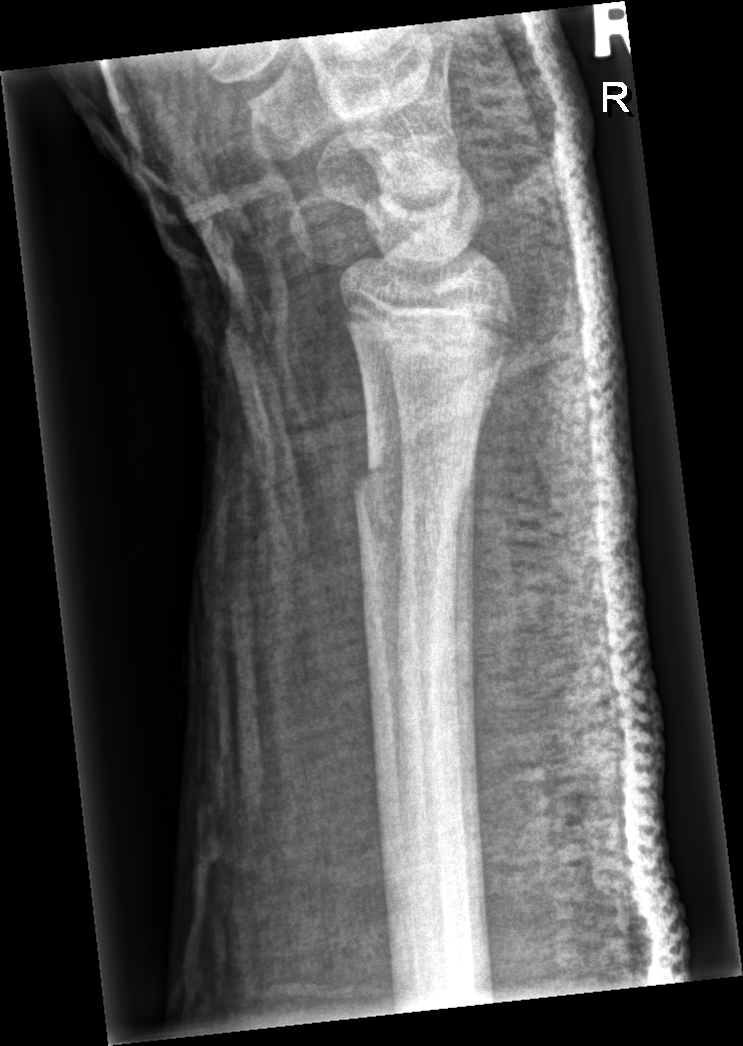 Lateral view · R pediatric wrist radiograph · cast present · Siemens · image size 743x1046:
Fracture identified at <347,456>-<470,552>. Fracture classified AO/OTA 23r-M/3.1; 23u-E/7.